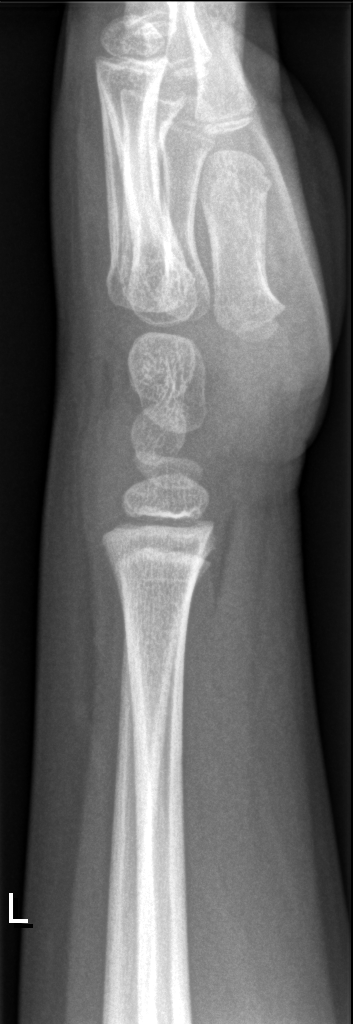 Lateral view · L wrist plain film:
Fx: none labeled